Lat, left wrist plain film, 13.9-year-old boy, in cast, acquired on Siemens —

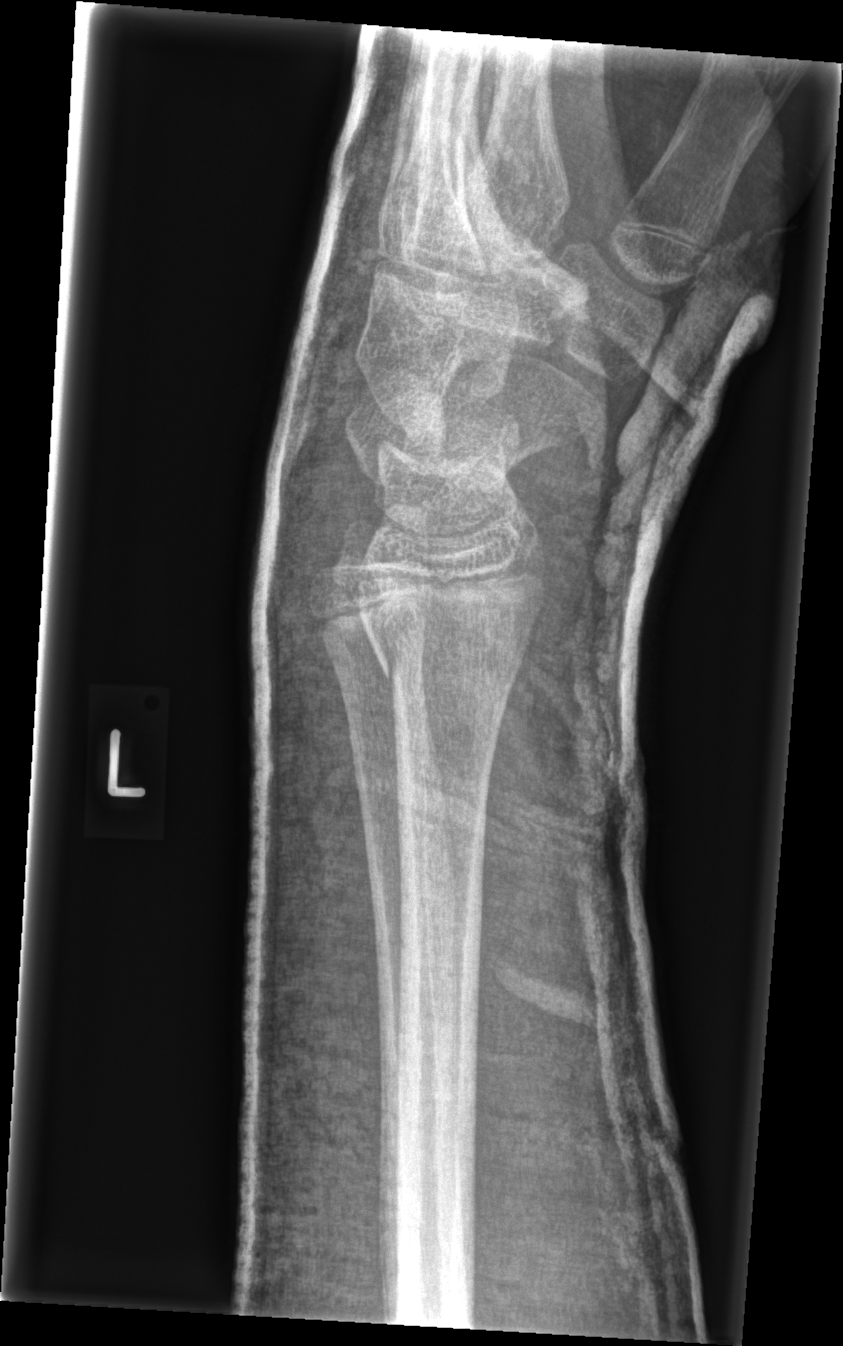
AO classification: 23r-M/3.1; 23u-E/7
Fx: <363,615>-<528,719>